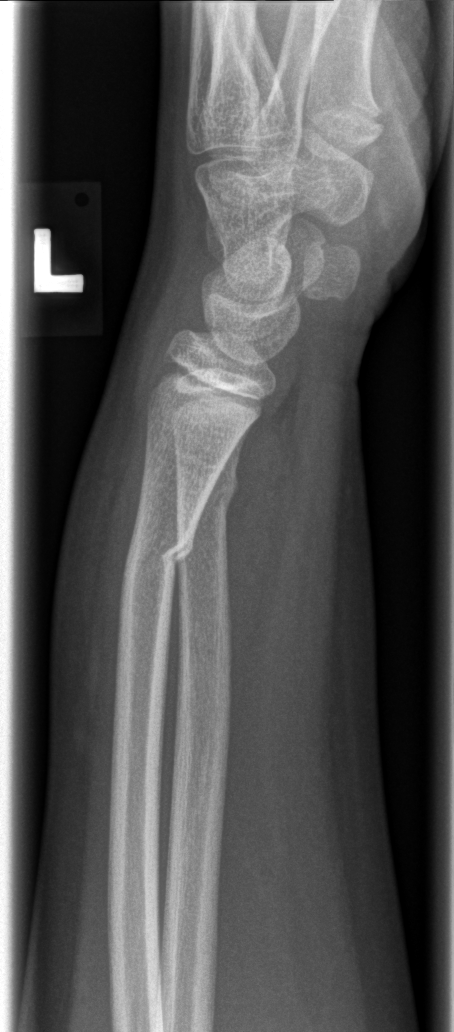

Lateral view; L wrist X-ray; 9.2y F; presentation radiograph
Q: Pronator fat-pad sign?
A: Positive pronator fat-pad sign: [225, 410, 297, 695]
Q: What is the AO/OTA classification?
A: AO code 23-M/2.1
Q: Locate any fractures.
A: Bone fracture identified at [118, 529, 195, 581], [174, 465, 241, 513]